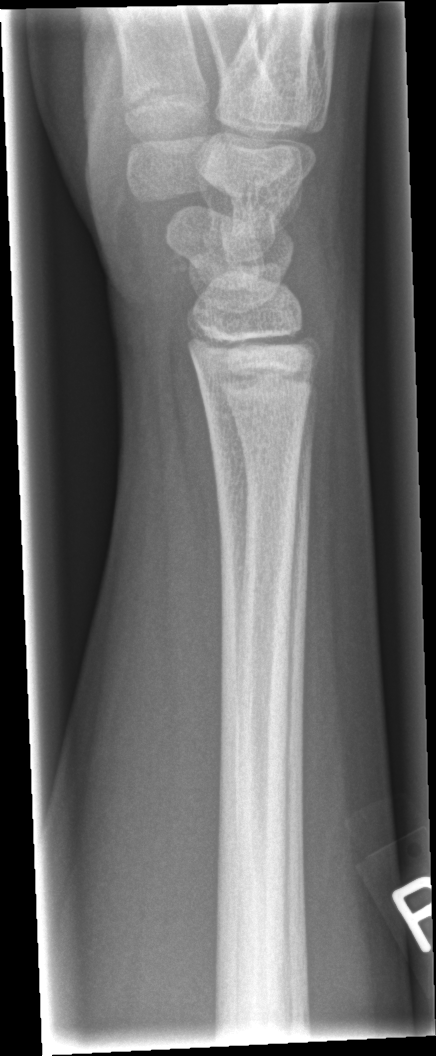
Lat projection · right wrist radiograph · pediatric patient (male, age 10.3) · presentation radiograph.
• No fracture labeled.